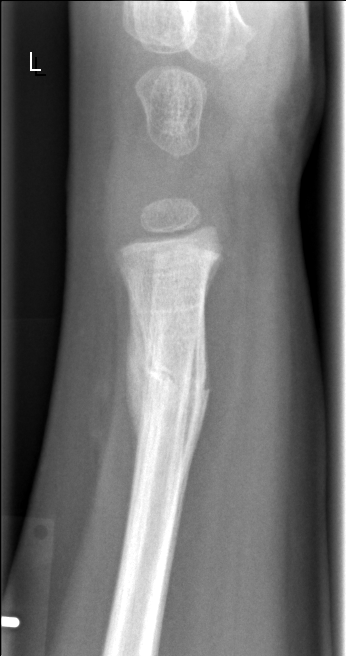

Lat projection | L pediatric wrist radiograph | age 4 y, boy | 346x656 —
FINDINGS: AO/OTA classification: 23r-M/3.1; 23u-M/2.1. Fracture — (left=132, top=349, right=214, bottom=418). Reduced bone mineral density. Periosteal new bone — (left=125, top=292, right=147, bottom=449); (left=189, top=328, right=213, bottom=469).